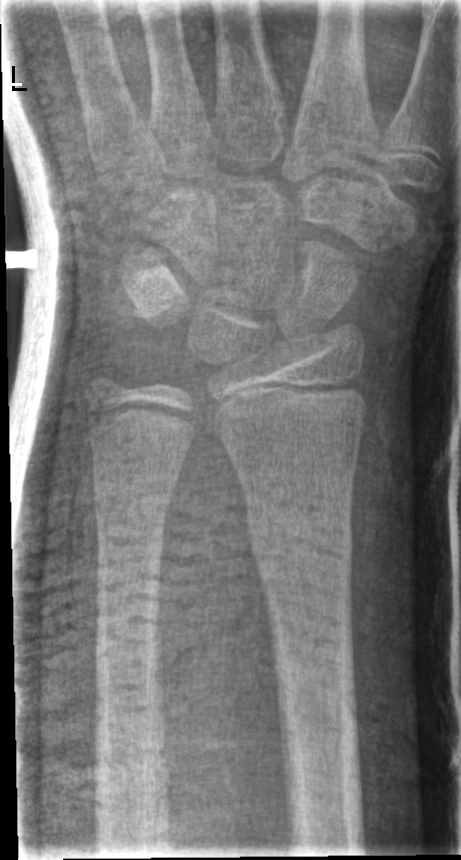

AP, Lt wrist plain film, girl, 9.6 yo, cast present, 461 x 860 px:
(pixel coordinates, top-left origin, xyxy)
AO code = 23-M/2.1
Bone fracture = 1 @ (247, 501, 353, 571)